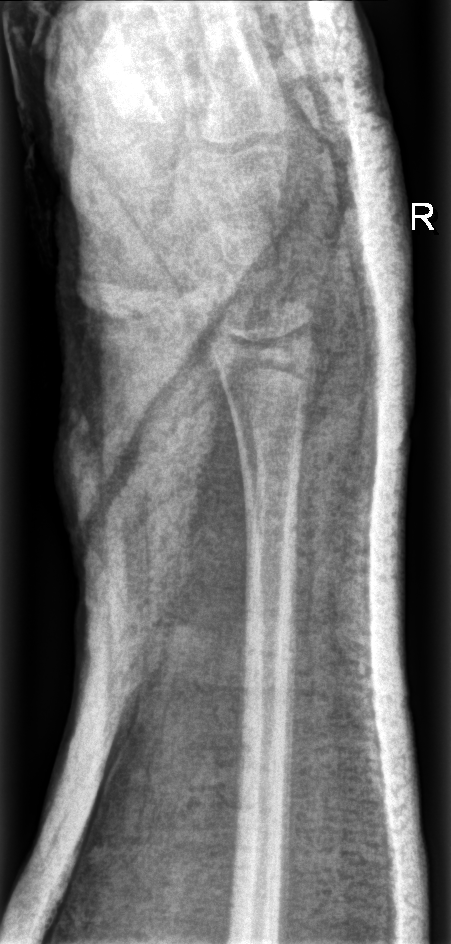

Right wrist XR | lateral projection | female, 7.5 yo.
FINDINGS: Fracture present, though not clearly seen in this view. AO code 23r-E/2.1.